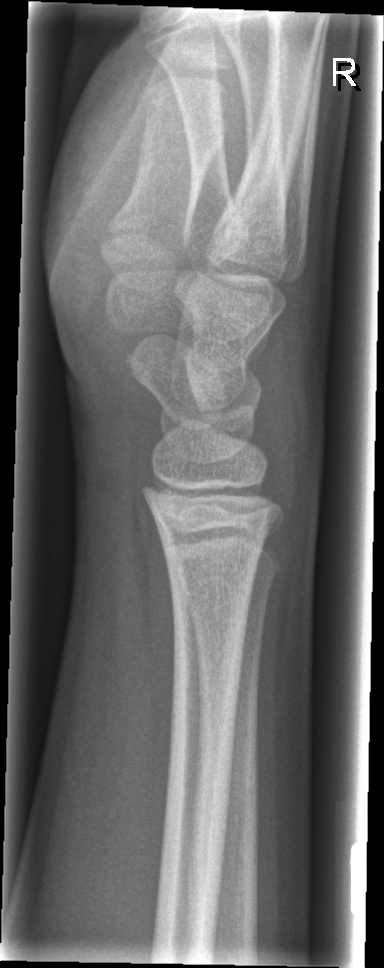
Right wrist plain radiograph of the wrist; lateral view; presentation radiograph; Siemens; image width 55.3 mm —
{
  "fracture": "none labeled"
}